Left wrist radiograph | PA/AP projection | cast in situ | image size 691x818.

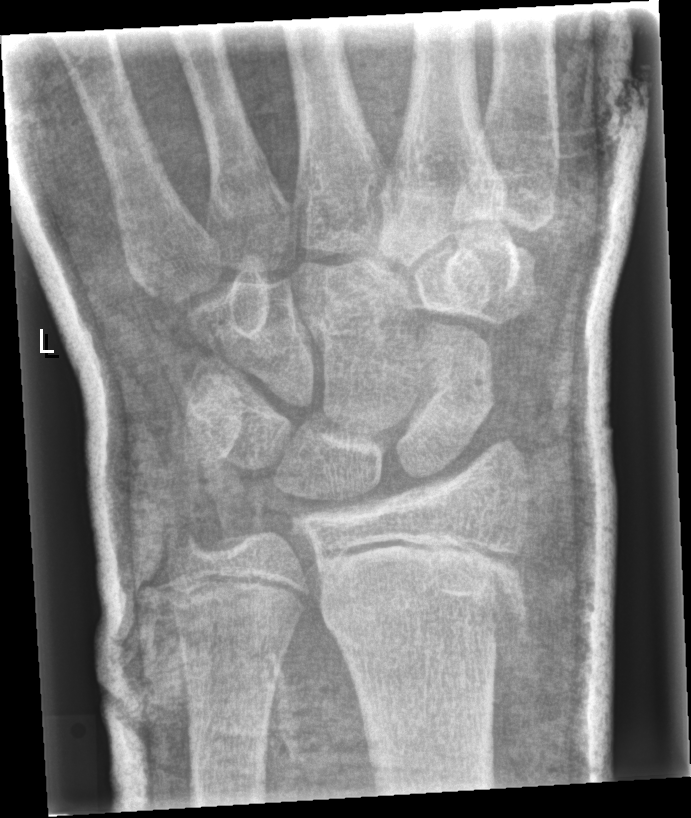

AO/OTA = 23r-M/3.1; 23u-E/7
Bone fracture = 1 @ [318, 561, 530, 662]